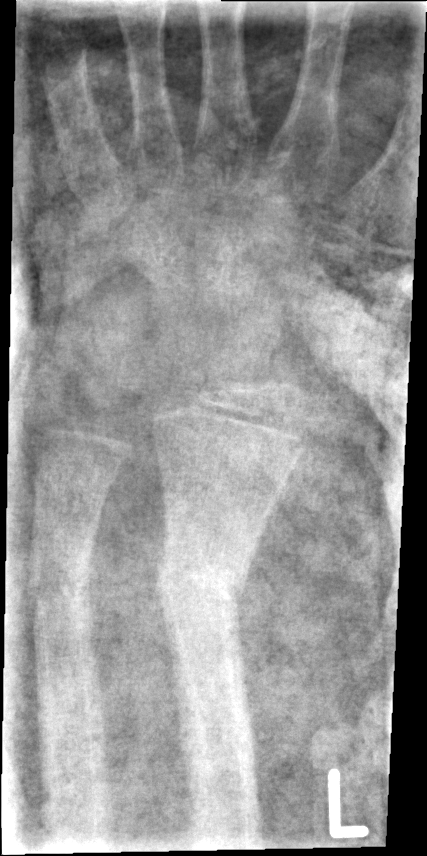

Lt wrist radiograph | AP projection | imaged through cast:
FINDINGS: (boxes as x1,y1,x2,y2 (top-left / bottom-right, pixel units)) Bone fracture identified at bbox(153, 544, 251, 620) bbox(25, 553, 95, 630).